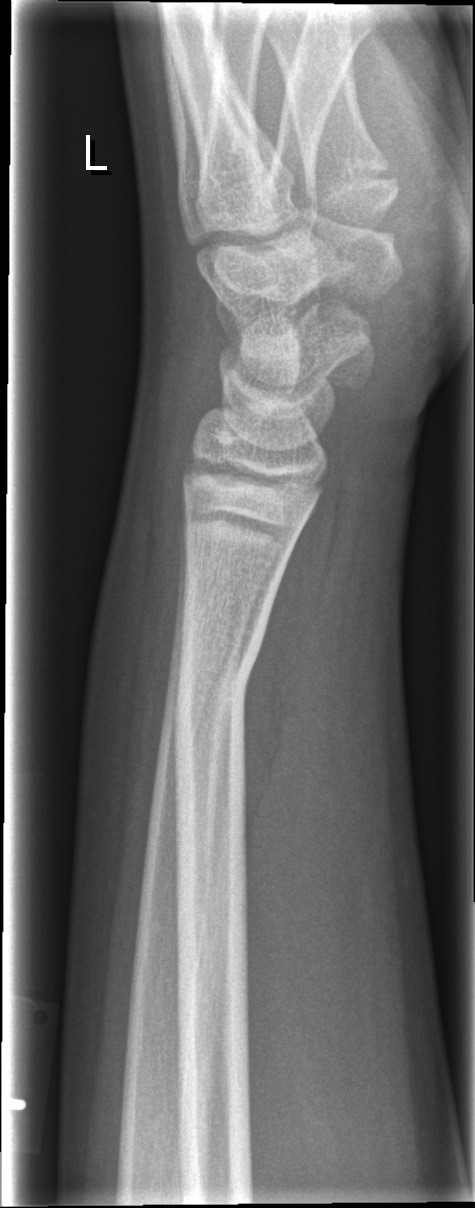

Lat view | Lt wrist plain film.
FINDINGS: (boxes as x1,y1,x2,y2 (top-left / bottom-right, pixel units)) One fracture at (left=167, top=625, right=265, bottom=757).